Right wrist plain radiograph of the wrist; PA view; age 10 y, girl 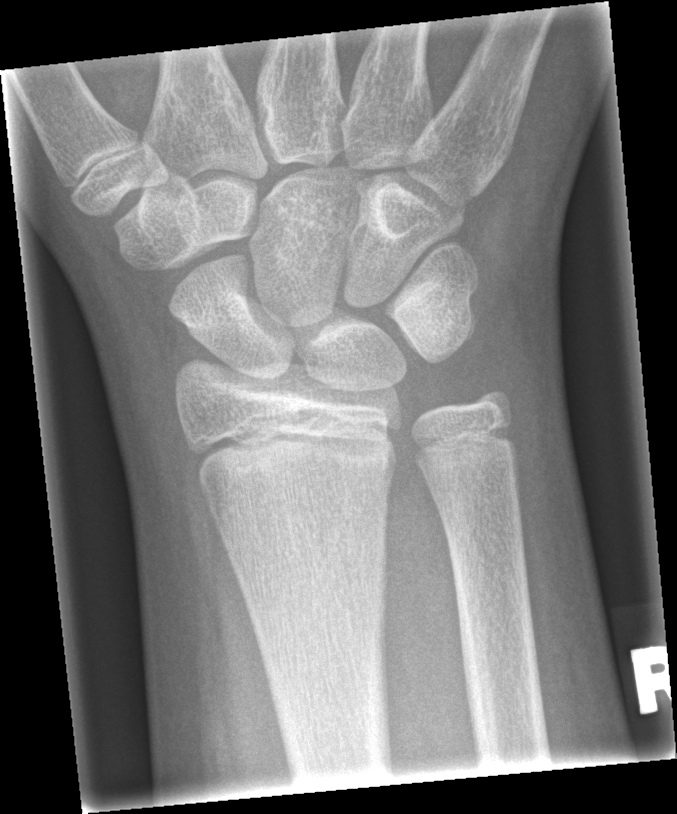 Findings: No fracture labeled.